Right wrist X-ray, frontal view, 9.5y F.

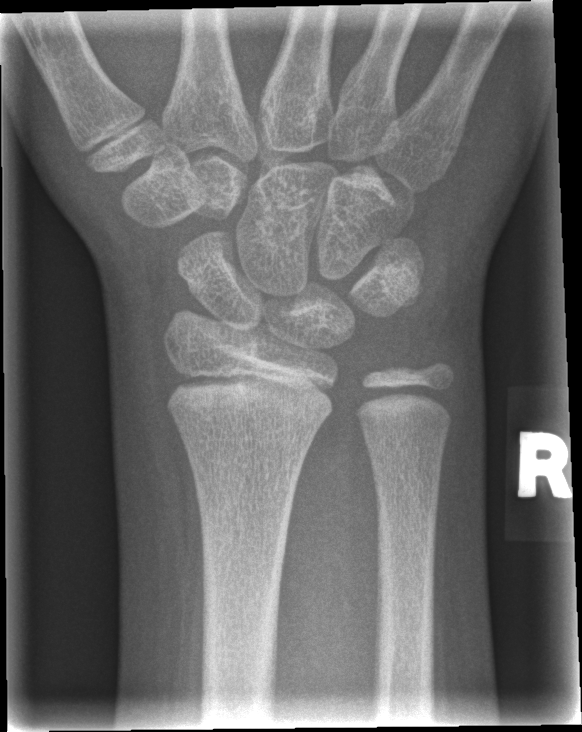

Fracture = none labeled